Lat view · L pediatric wrist radiograph · 9.7y M —
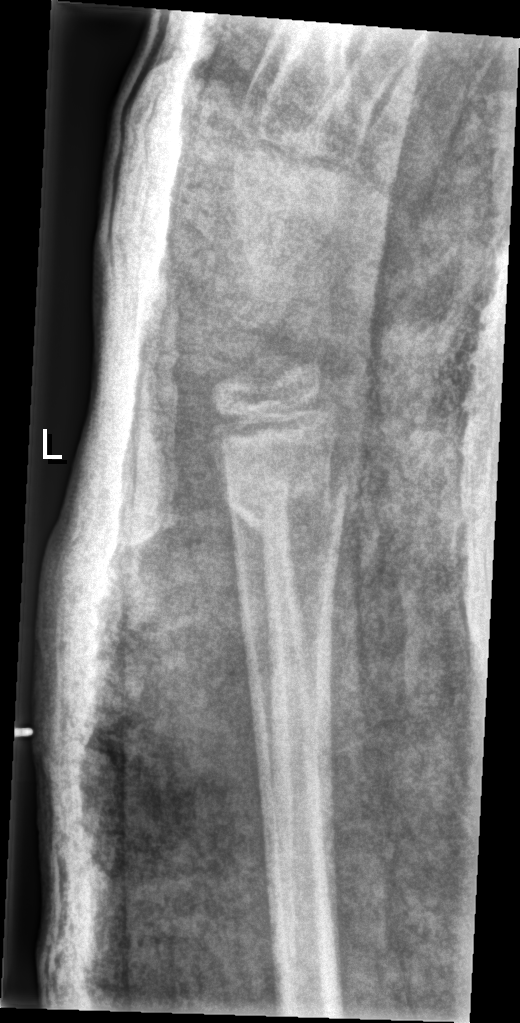 FINDINGS: Bone fracture: 226 471 351 541.